Frontal view · left pediatric wrist radiograph · pediatric patient (female, age 8.8) · in cast · Siemens · 82.9 mm image width:
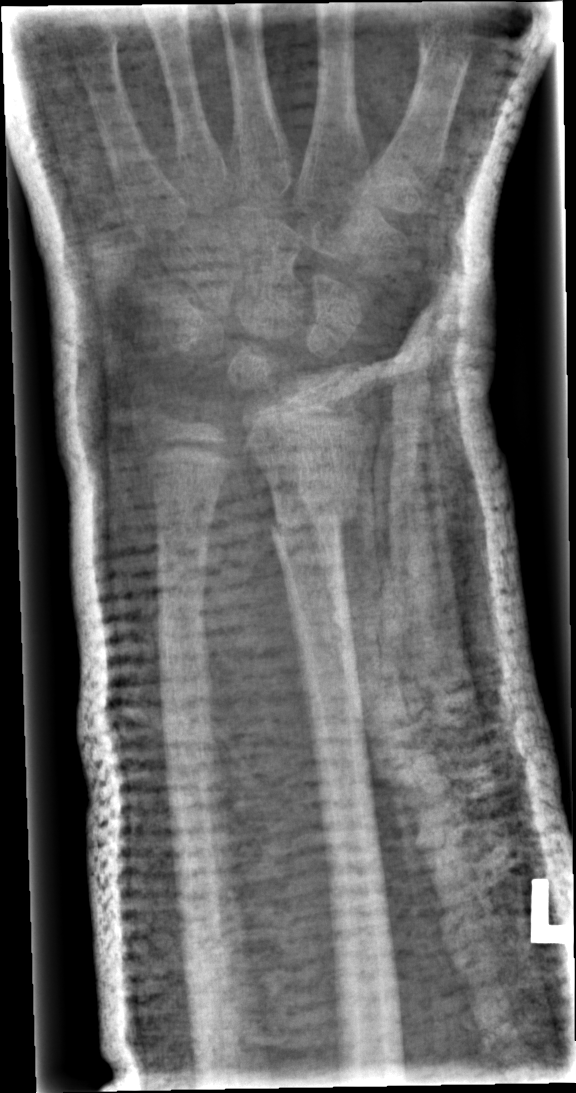

Bone fracture: bbox(265, 493, 364, 539)
AO classification: 23-M/3.1